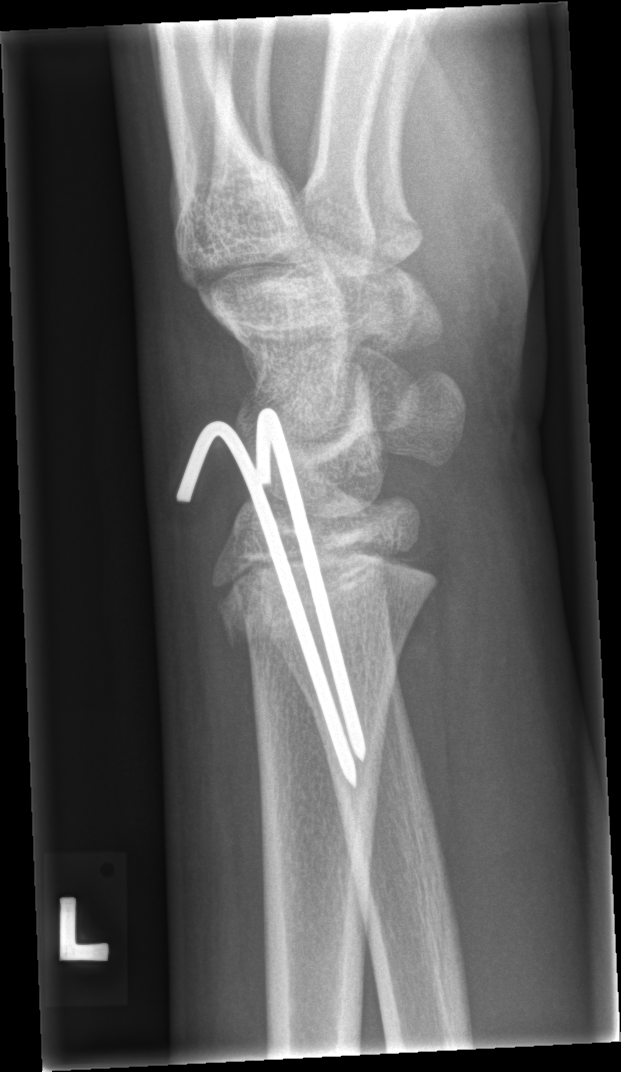 L wrist plain film; lat projection; male, 16.5 yo; follow-up study
Metallic implant identified at 176 403 369 790.
Fx identified at 208 540 441 663.